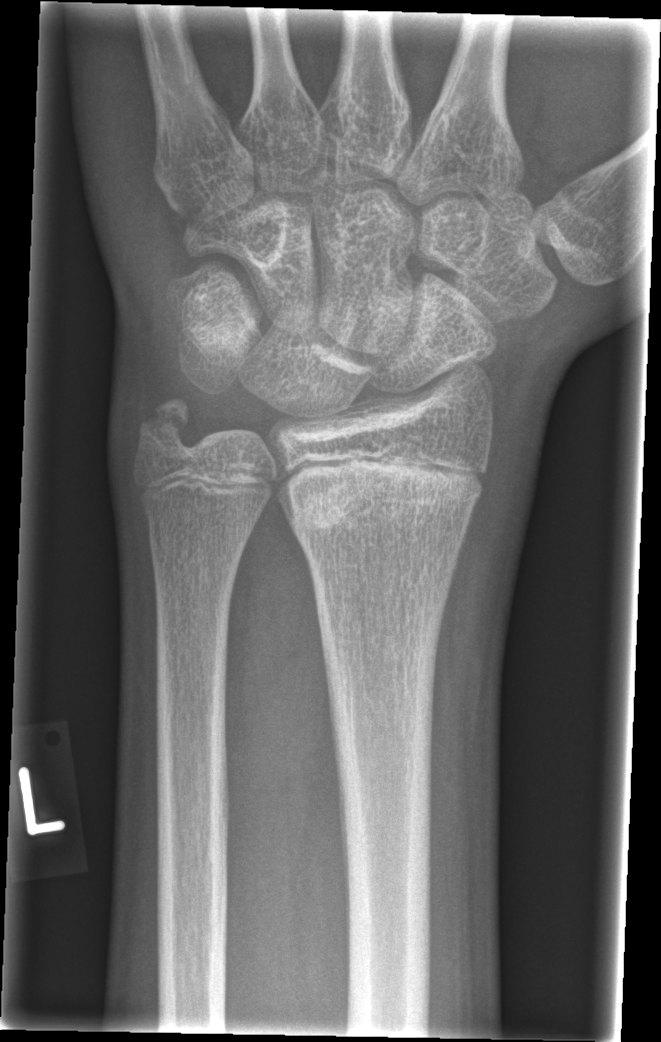 Left wrist XR | AP projection | boy, 16.4 yo | subsequent exam.
# boxes as x1,y1,x2,y2 (top-left / bottom-right, pixel units)
fracture: 2 @ 282,458,487,540; 130,394,203,464
osteopenia: present